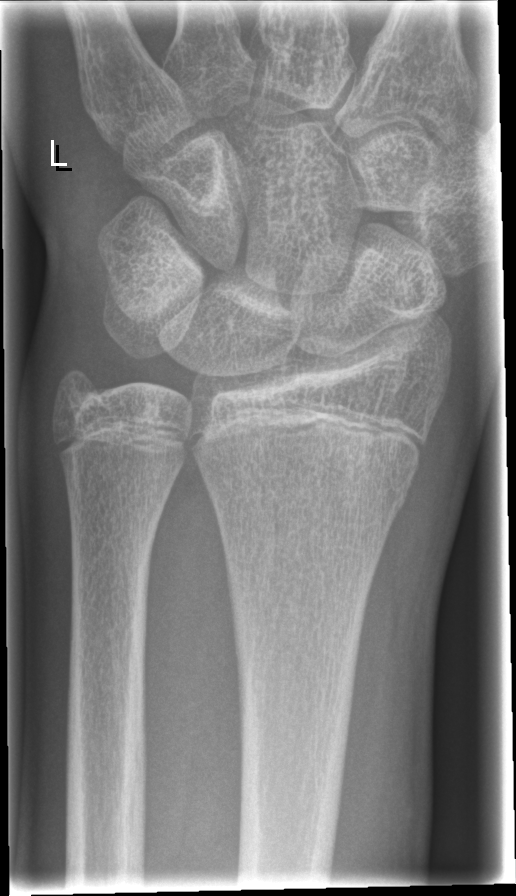
Posteroanterior, L wrist radiograph, pediatric patient (boy, age 15.2), diagnosis uncertain.
fracture: none labeled